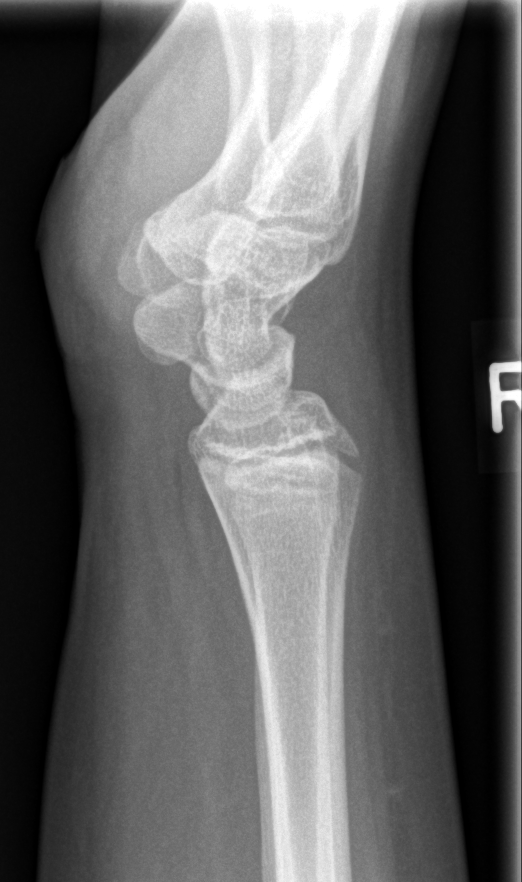 Rt wrist plain film | lat projection | age 12.1 y, female | index exam
{
  "fracture": "none labeled"
}